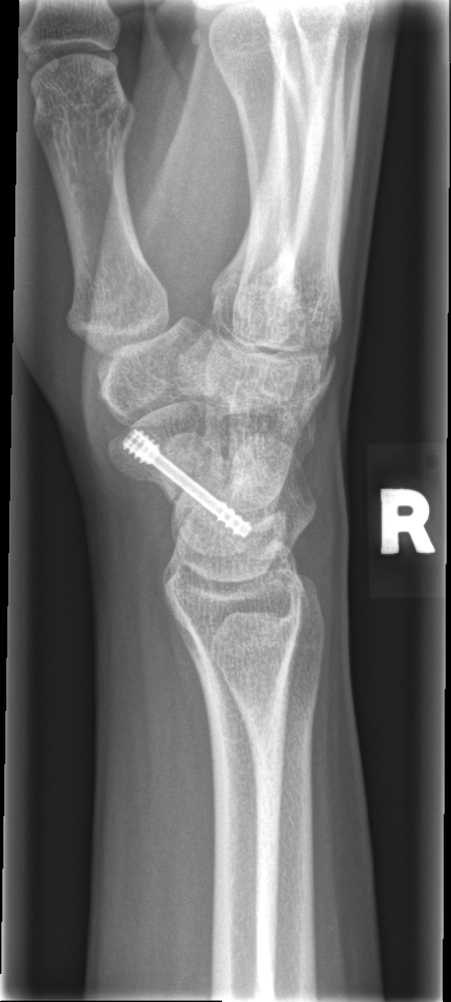

Right pediatric wrist radiograph · lateral projection · subsequent exam · 451 x 1002 px.
FINDINGS: (bounding boxes in image-pixel xyxy) Hardware — <121,428>-<256,540>. Fracture classified AO/OTA 72B(b). Bone fracture — <167,465>-<242,515>.